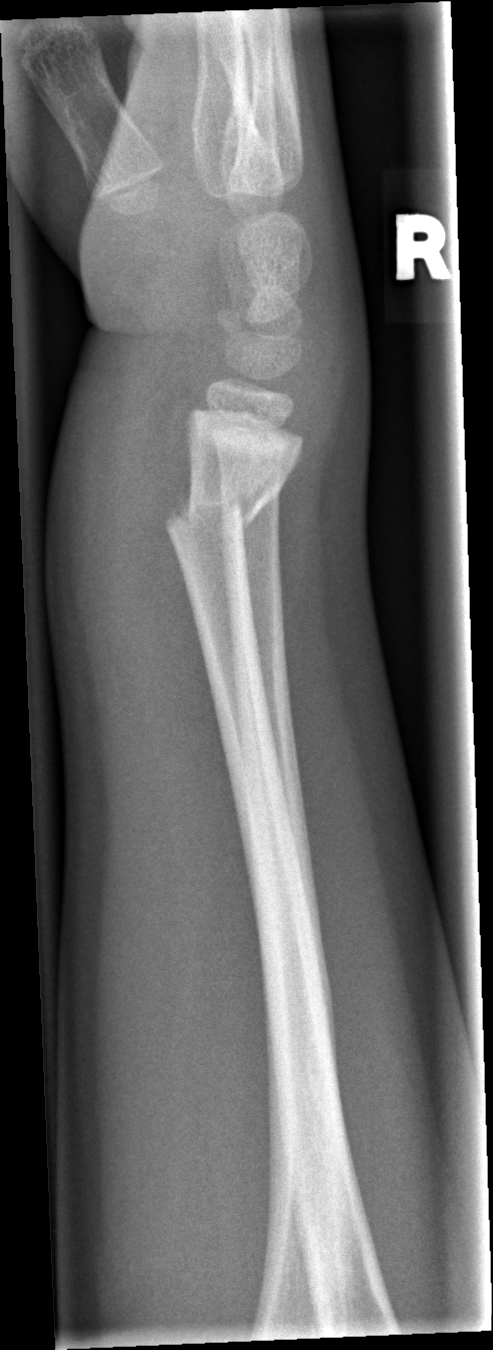

Lateral projection · Rt wrist radiograph:
{"fracture": "1 @ 160,485,261,556", "pronatorsign": "1 @ 85,407,239,804"}